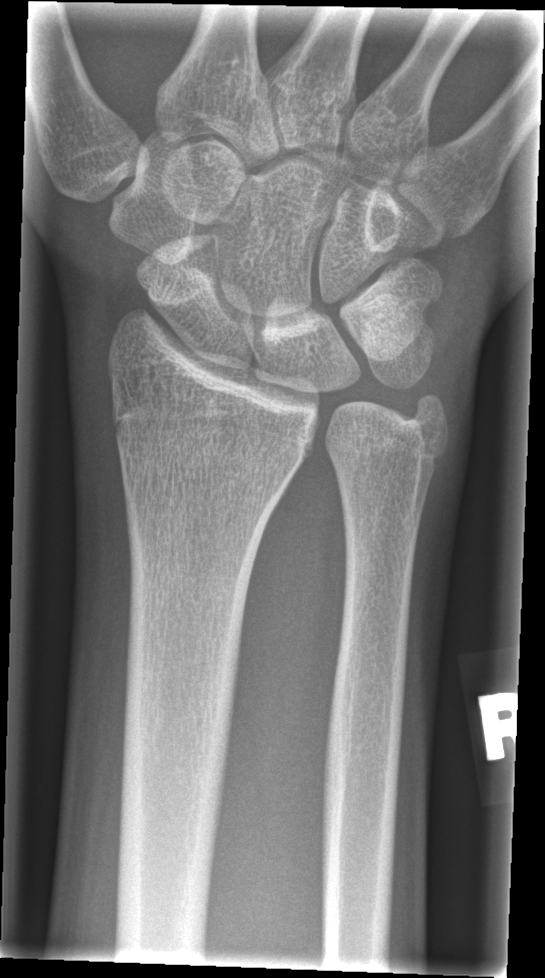 Right wrist radiograph, PA/AP, acquired on Siemens, image width 78.5 mm —
Q: Fracture present?
A: No fracture annotation